Right wrist plain radiograph of the wrist, AP projection, 8-year-old girl, subsequent exam.
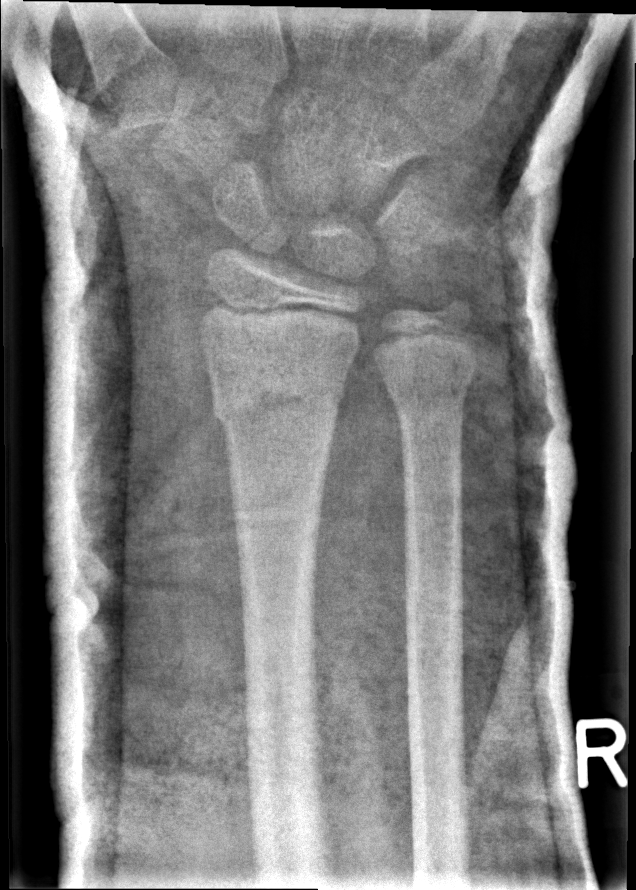 bone fracture: 2 @ <206,347>-<350,438>, <380,358>-<478,424>